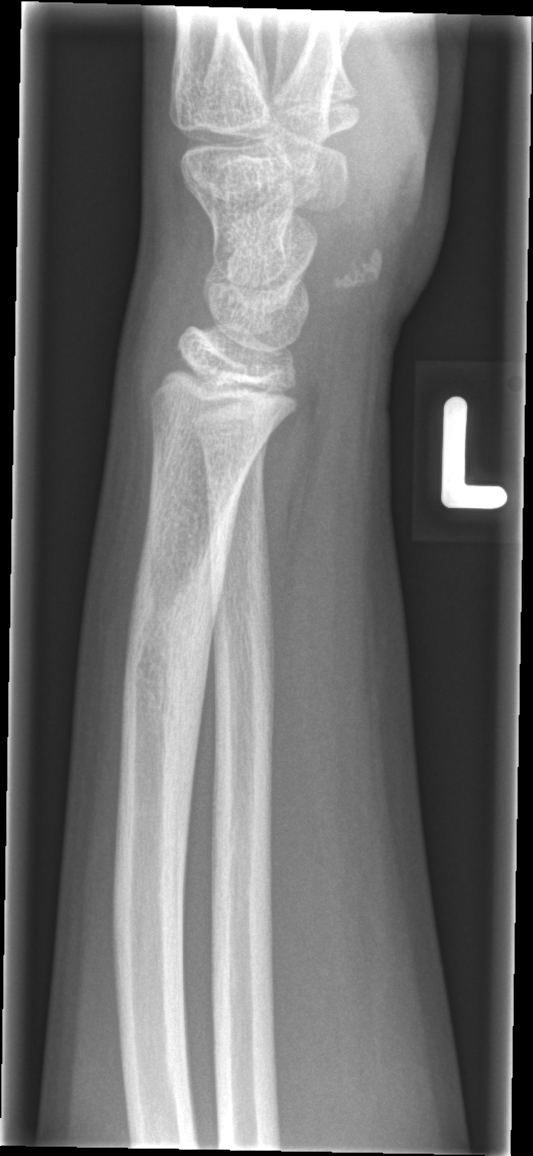

Left wrist XR, lateral projection, follow-up study.
Pixel coordinates, top-left origin, xyxy.
Fracture classified AO/OTA 23-M/2.1.
Fracture — [x1=120, y1=527, x2=233, y2=744].